PA view; right pediatric wrist radiograph; pediatric patient (female, age 10.5); subsequent exam; in cast; detector: Siemens; image width 82.1 mm; 570 x 1048 px: 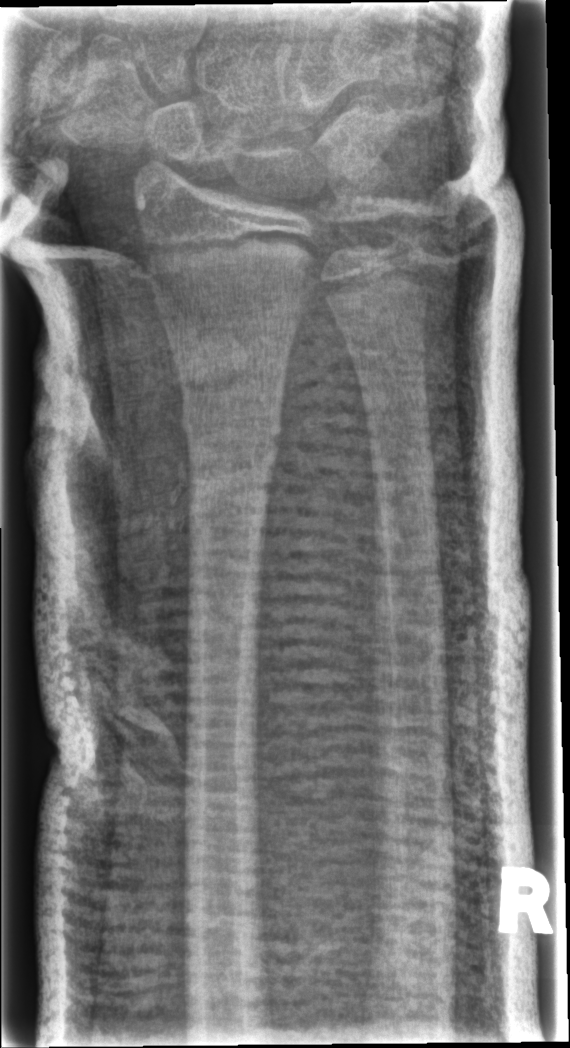
AO code 23r-M/3.1; 23u-E/7. Bone fracture: <177,388>-<285,467>.